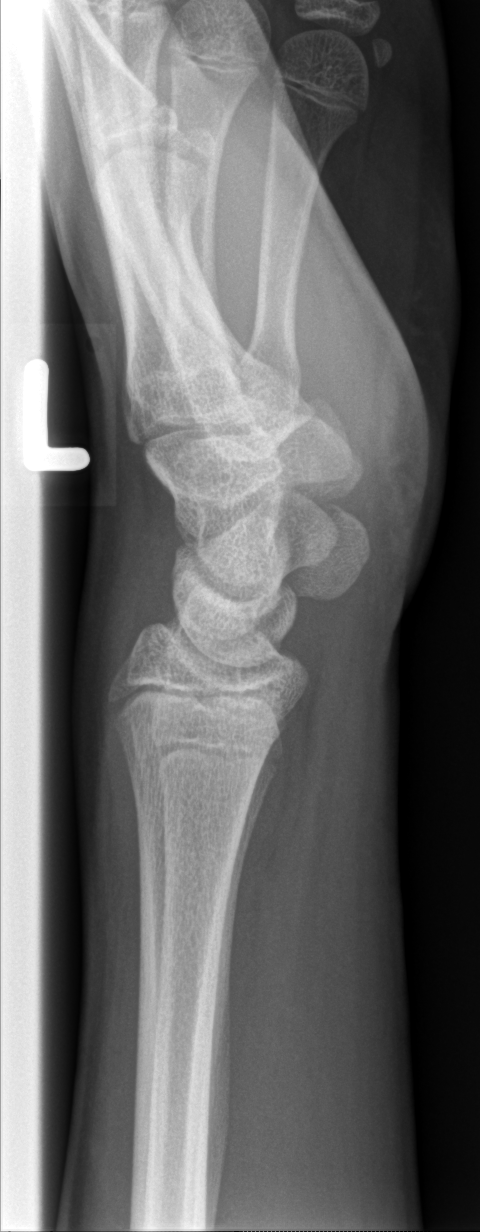

Lt wrist radiograph · lateral view · 16-year-old male · equivocal findings · acquired on Siemens
FINDINGS — No Fx annotated.